Right wrist radiograph, frontal view, 17.6-year-old boy, 109.7 mm image width.

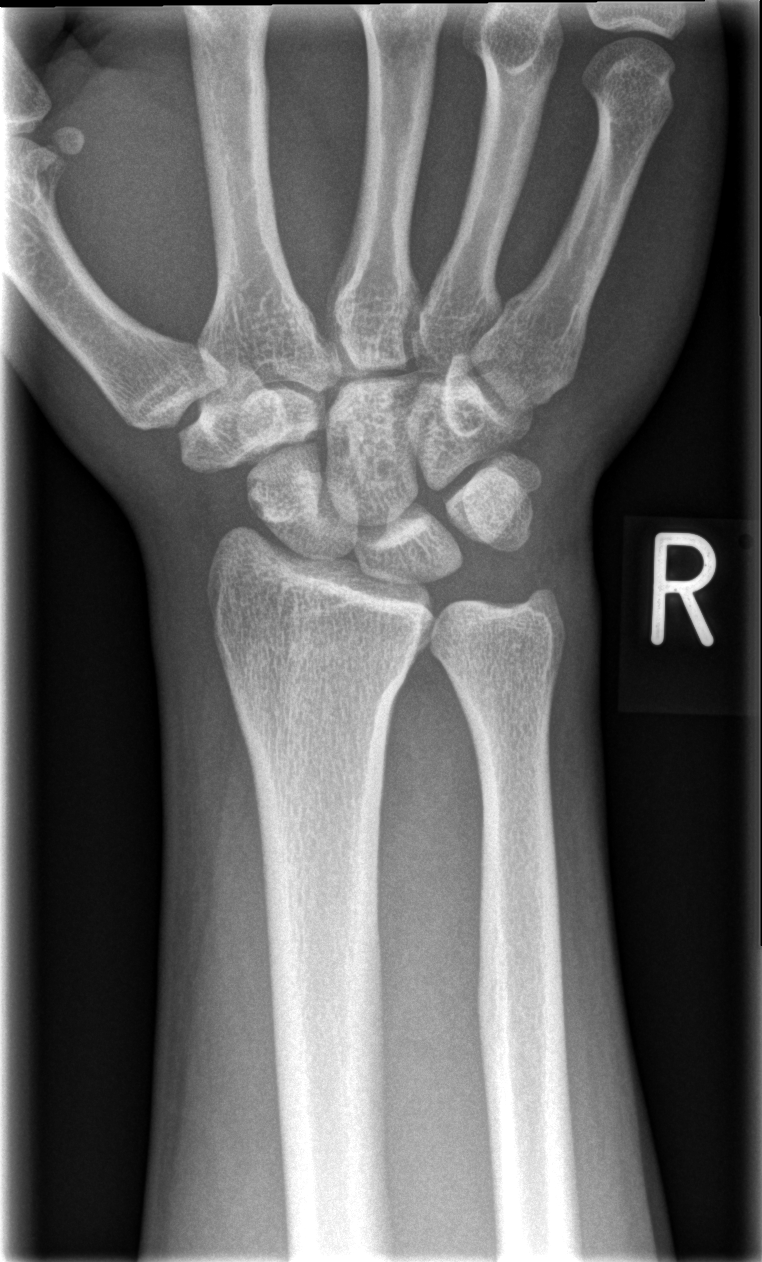

No Fx annotated.